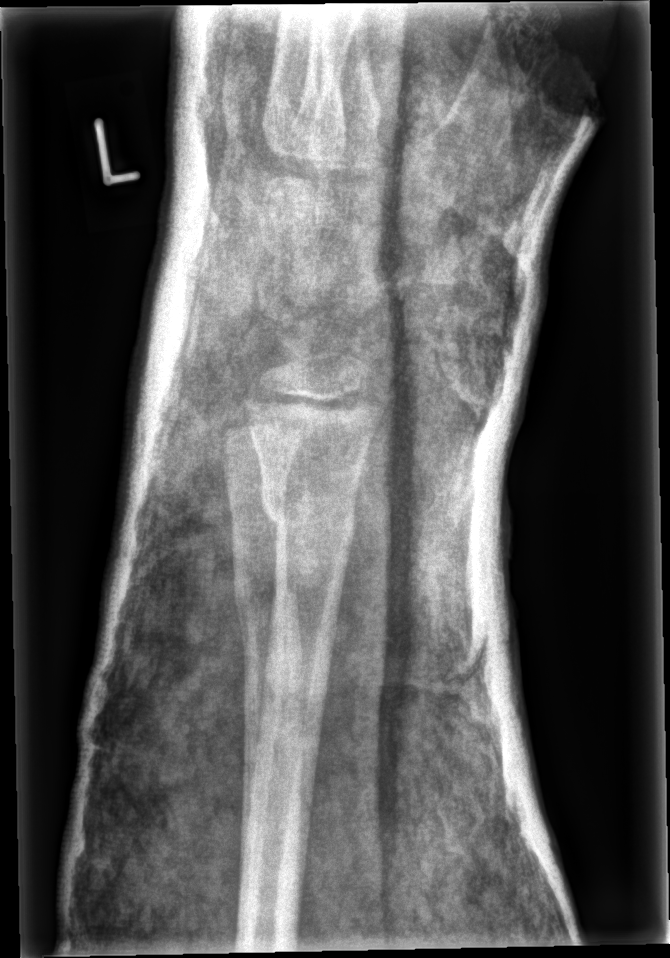

Lt wrist radiograph · lat view · boy, 8.1 yo · follow-up · imaged through cast
AO classification: 23r-M/3.1; 23u-M/2.1
fracture: 2 @ (258, 480, 359, 557) (232, 581, 303, 647)